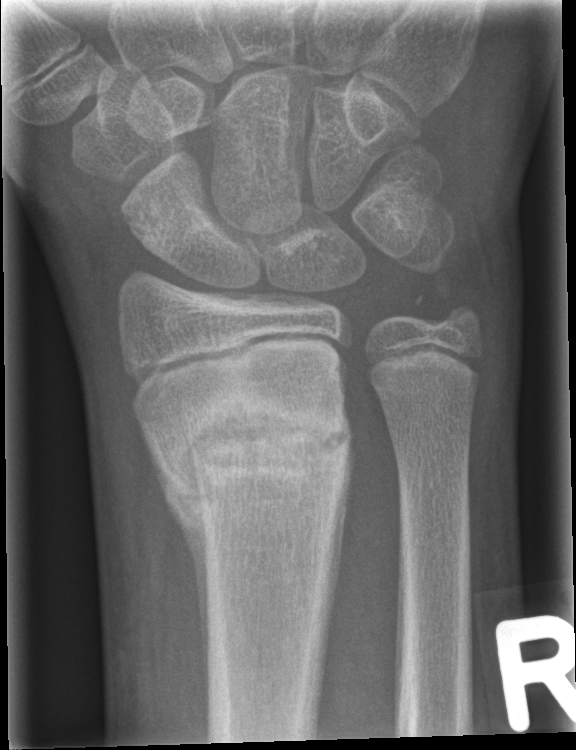
Rt plain radiograph of the wrist; frontal; pediatric patient (male, age 13.7); 576 by 750 pixels —
• AO code 23r-M/3.1; 23u-E/7.
• Bone fracture identified at (left=148, top=387, right=356, bottom=555) (left=413, top=288, right=481, bottom=337).
• Periosteal thickening: (left=153, top=459, right=212, bottom=727).